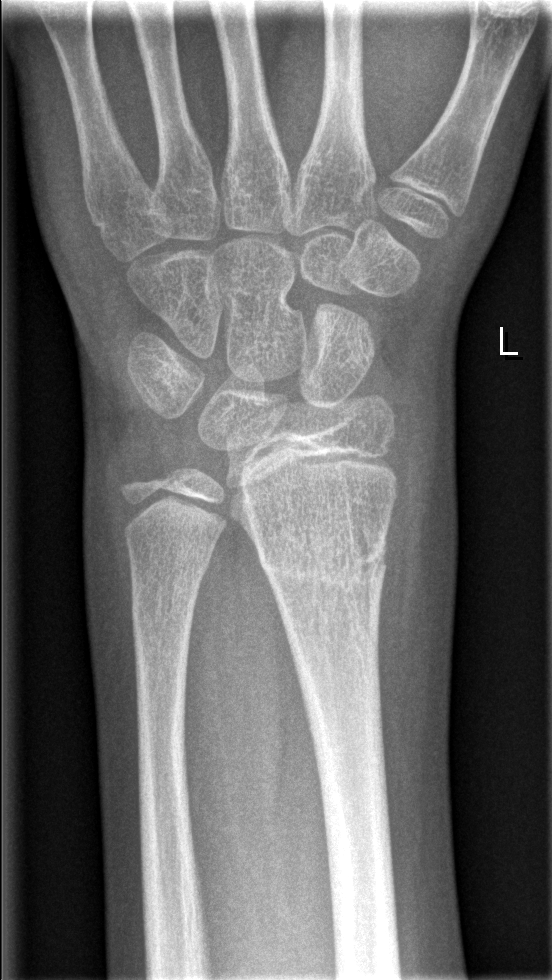

Posteroanterior, L wrist plain film.
{
  "_coords": "boxes as x1,y1,x2,y2 (top-left / bottom-right, pixel units)",
  "fracture": "2 @ (left=256, top=526, right=390, bottom=600) (left=126, top=545, right=215, bottom=587)",
  "ao": "23-M/2.1"
}